Rt wrist X-ray | lat view | age 4 y, girl | 378x794 —

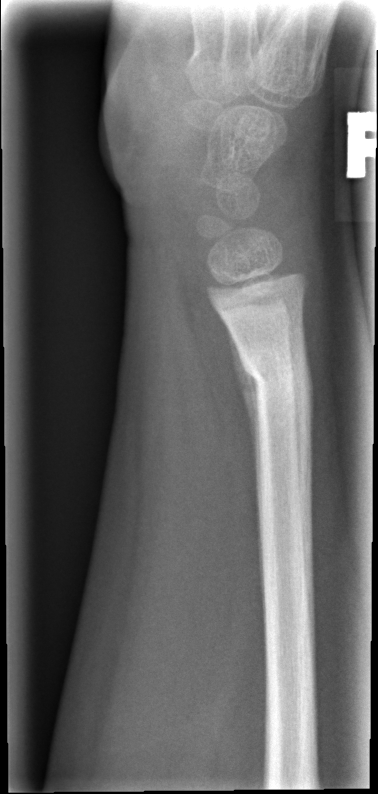 Reduced bone mineral density.
Fracture: 238 347 314 413.
Periosteal reaction: 226 324 263 509.